Lateral projection · left pediatric wrist radiograph 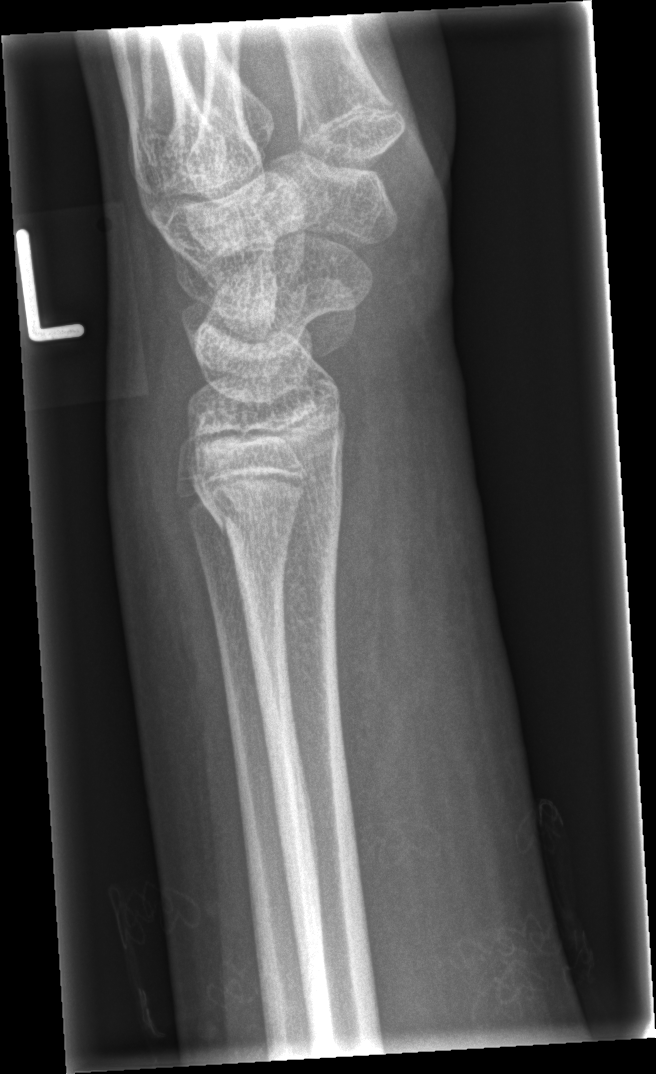 Fx = <206,482>-<347,547>
soft tissue abnormality = <329,349>-<476,810> <101,303>-<208,642>